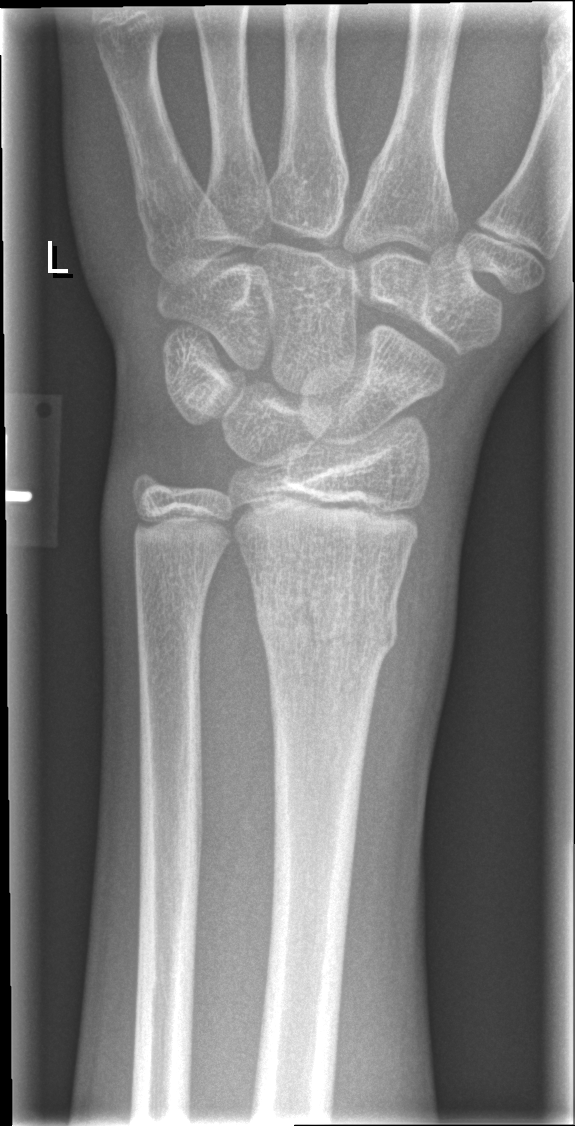 Lt wrist XR | PA/AP projection —
Boxes as x1,y1,x2,y2 (top-left / bottom-right, pixel units). Fracture classified AO/OTA 23r-M/2.1. One bone fracture at (left=254, top=585, right=401, bottom=665).